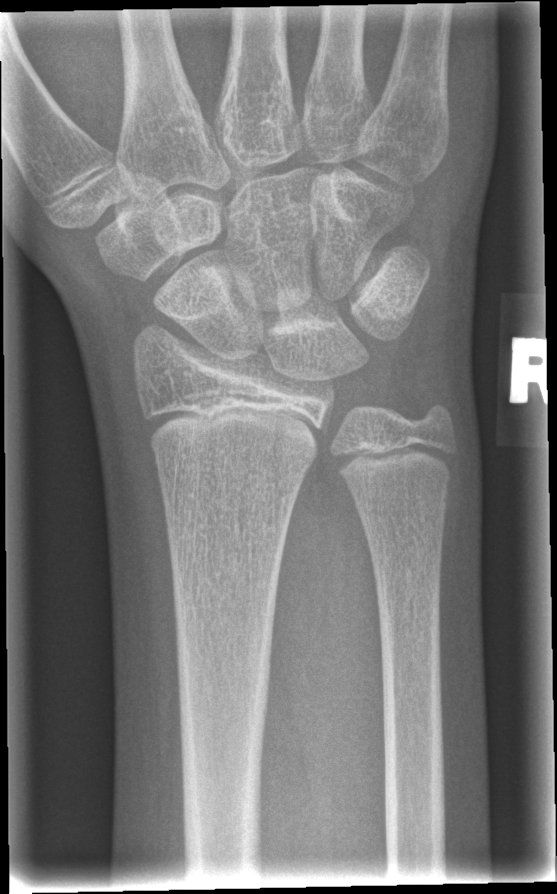

Right wrist radiograph · PA · pediatric patient (female, age 11) · initial study
FINDINGS — No Fx annotated.